Left wrist plain radiograph of the wrist; lateral projection; in cast; 540x1254 —

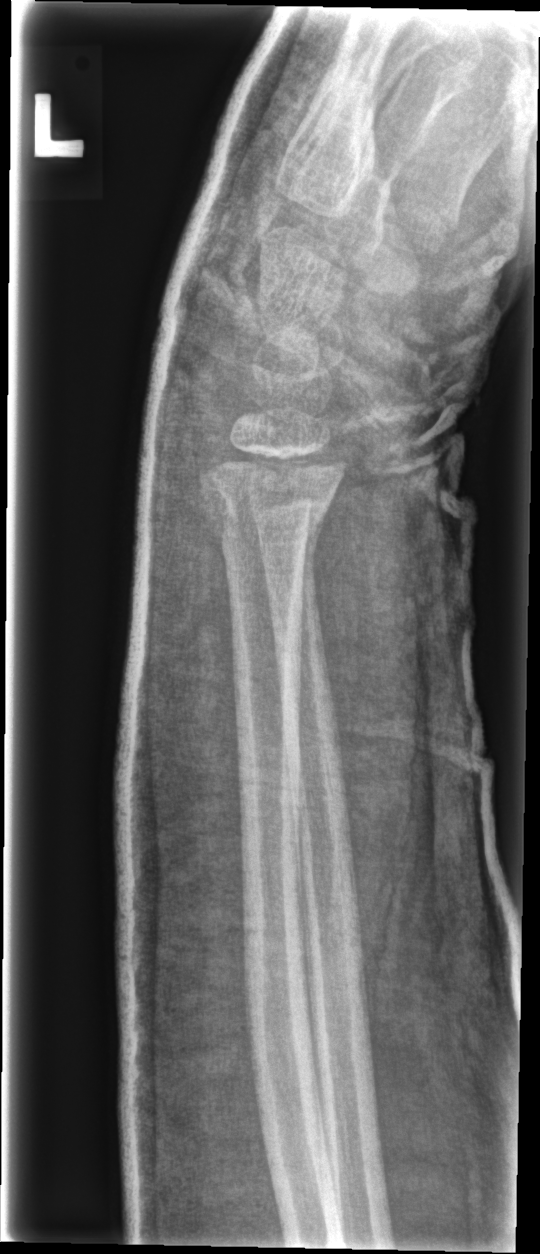

FINDINGS — One Fx at [192, 469, 349, 563]. Fracture classified AO/OTA 23r-M/3.1.